AP view, Lt wrist X-ray, image size 488x762 —

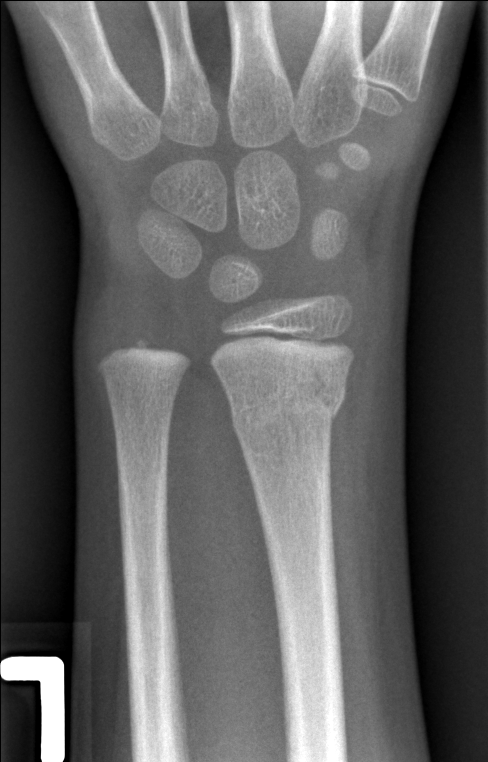

Q: Is there a fracture?
A: Bone fracture — 225 375 348 443
Q: What is the AO/OTA classification?
A: Fracture classified AO/OTA 23r-M/3.1